Left wrist plain film | frontal view: 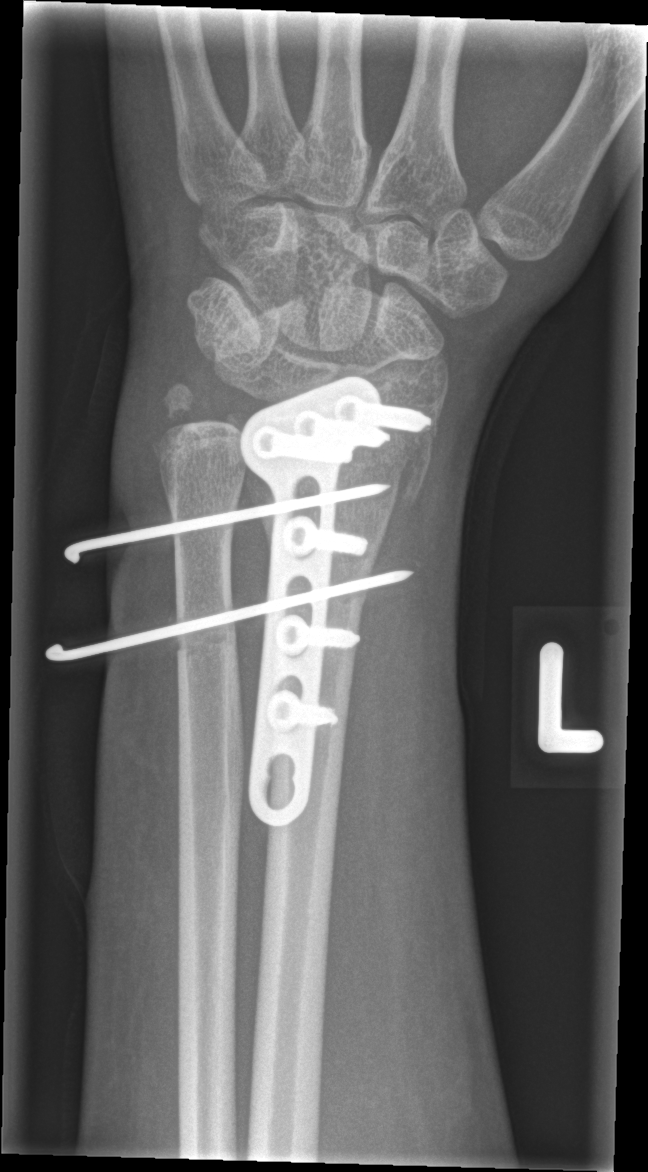

Bone variant: 1 @ 175,629,237,659
AO code: 23r-M/3.1; 23u-E/7
Bone fracture: 229,411,451,508; 149,375,220,446
Metal: 1 @ 46,366,434,827